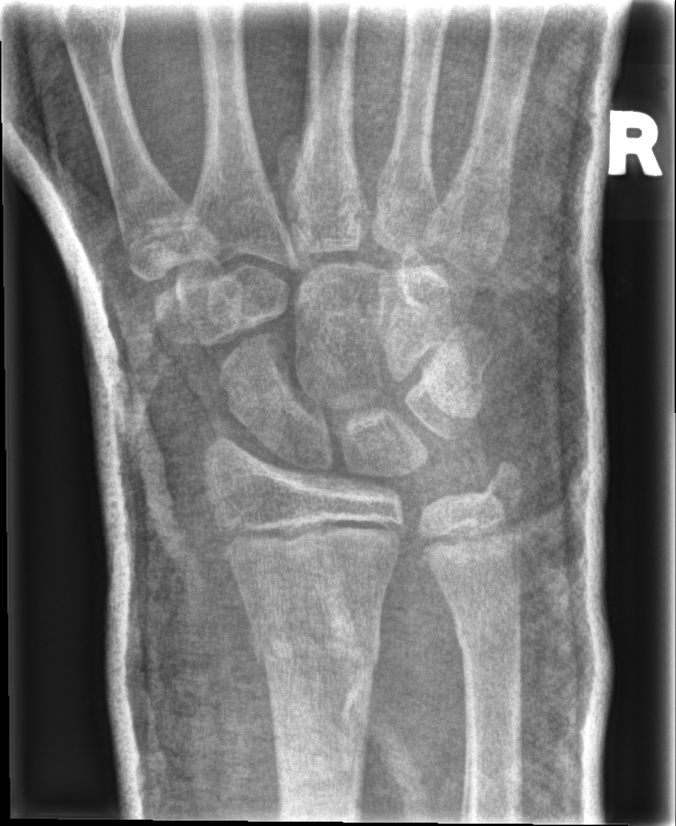
R wrist plain film; PA view; in cast —
Bone fracture identified at <246,626>-<386,678> <453,609>-<525,662>.